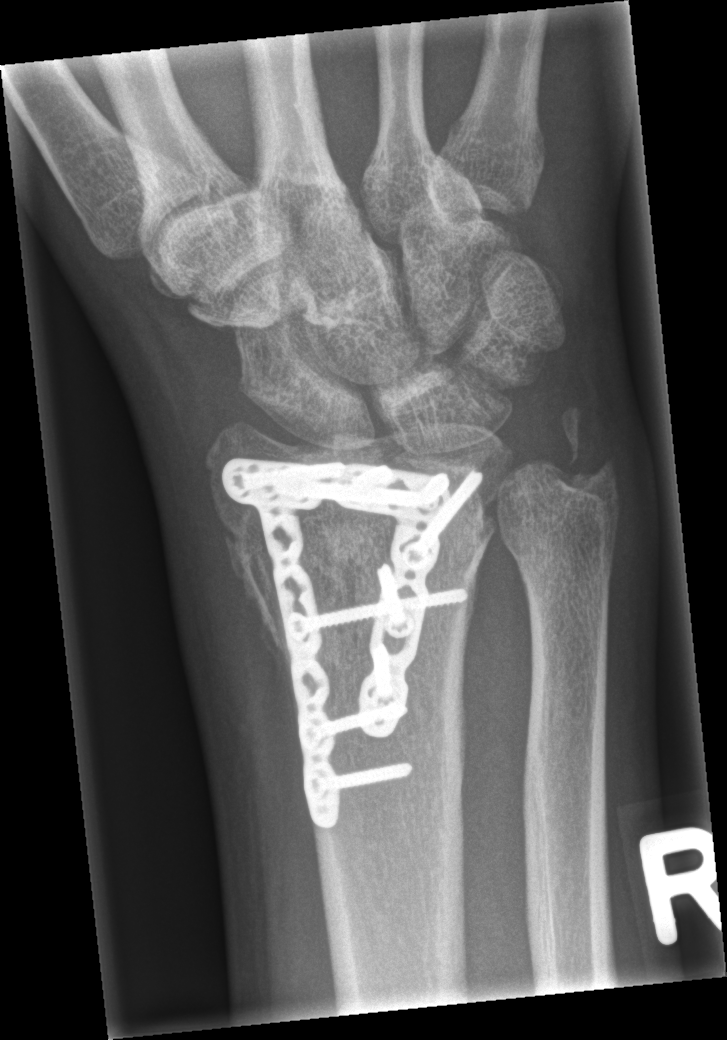

Posteroanterior view | Rt wrist radiograph.
Bounding boxes in image-pixel xyxy. Reduced bone mineral density. Fracture classified AO/OTA 23r-M/3.1; 23u-E/7. Metallic implant: 220,453,486,833. Two fractures at 214,510,496,660 | 553,404,617,491.